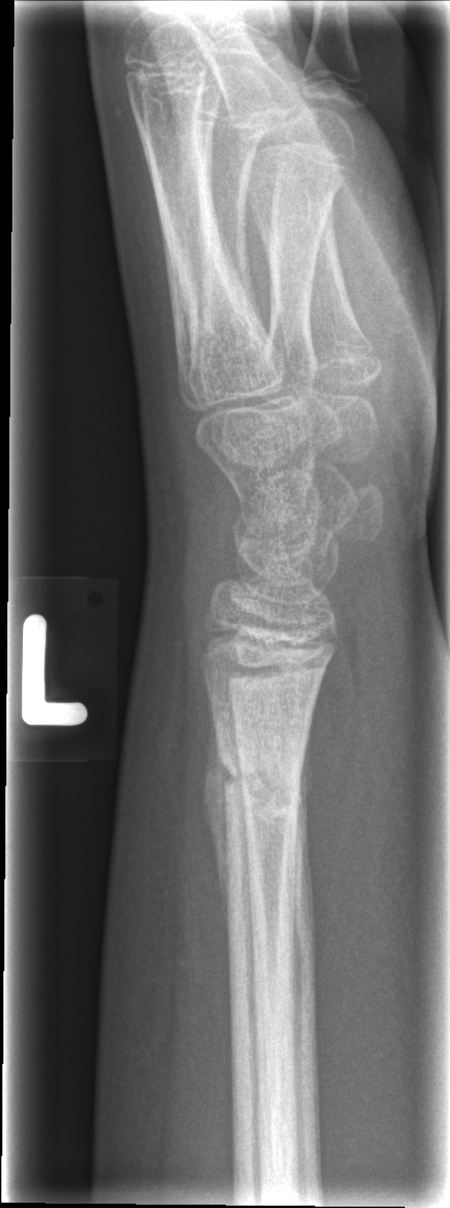

Left wrist plain film; lateral; pediatric patient (girl, age 9.8); follow-up; detector: Siemens:
- Boxes as x1,y1,x2,y2 (top-left / bottom-right, pixel units).
- Osteopenic.
- Periosteal thickening identified at (201, 701, 242, 939), (295, 717, 314, 833).
- One Fx at (207, 733, 311, 822).
- AO code 23r-M/3.1; 23u-M/2.1.